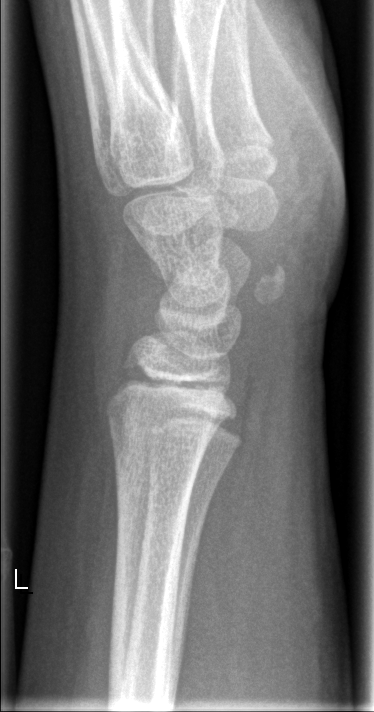

Lateral projection; left wrist XR; 8.9-year-old girl; initial study; 374 by 712 pixels
Q: Fracture present?
A: No fracture bounding box